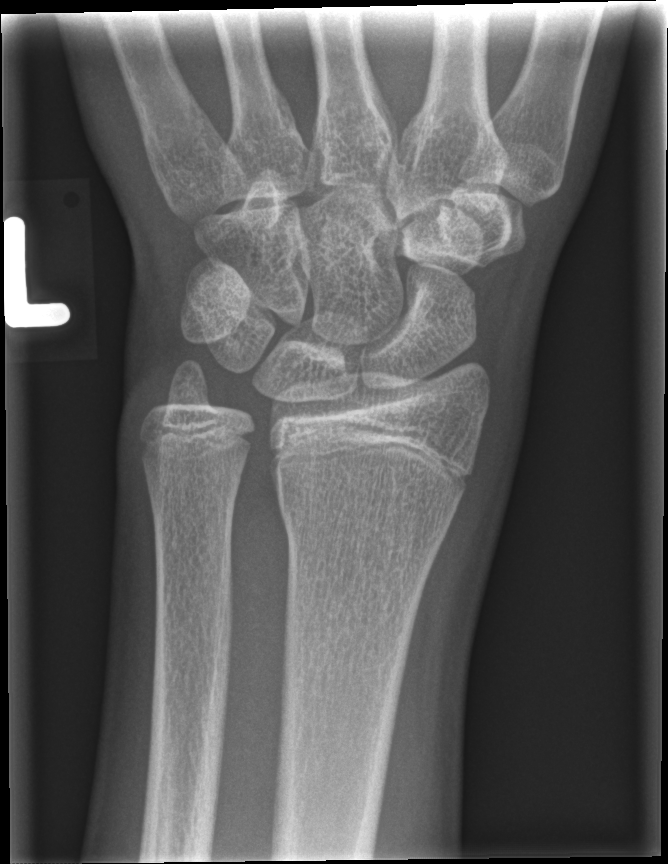
PA/AP projection; left wrist X-ray; 15y F; presentation radiograph; 668x864
FINDINGS — No fracture annotation.